Rt wrist XR | lateral view | initial study | acquired on Siemens — 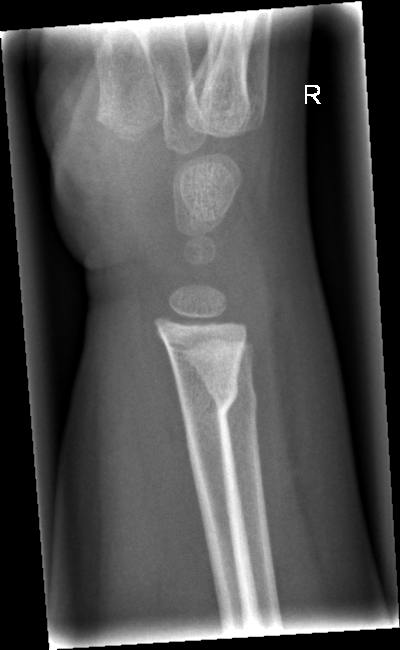
Two bone fractures at [172, 363, 242, 430] [207, 373, 261, 432].